Lateral projection | right wrist plain radiograph of the wrist —

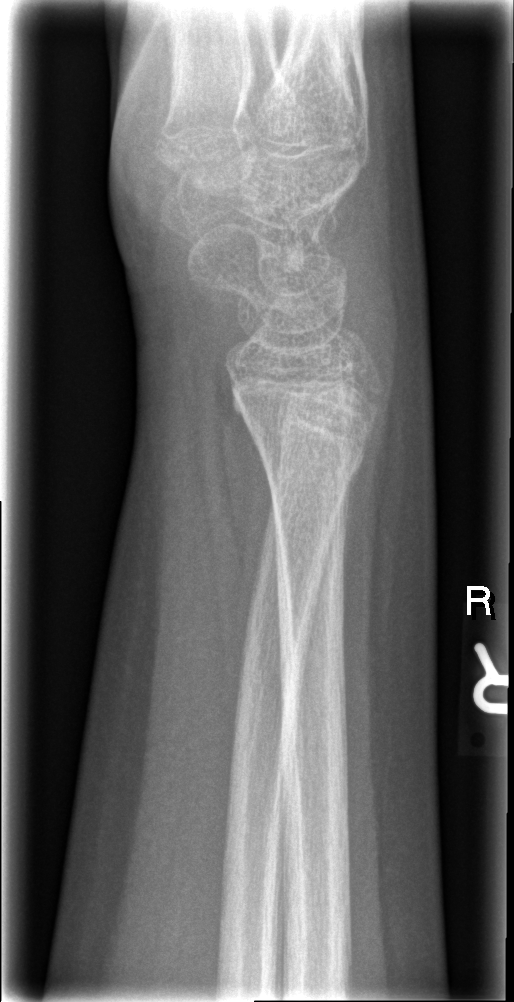

Osteopenia.
Fx: none.
Osseous lesion: 279,239,306,278.